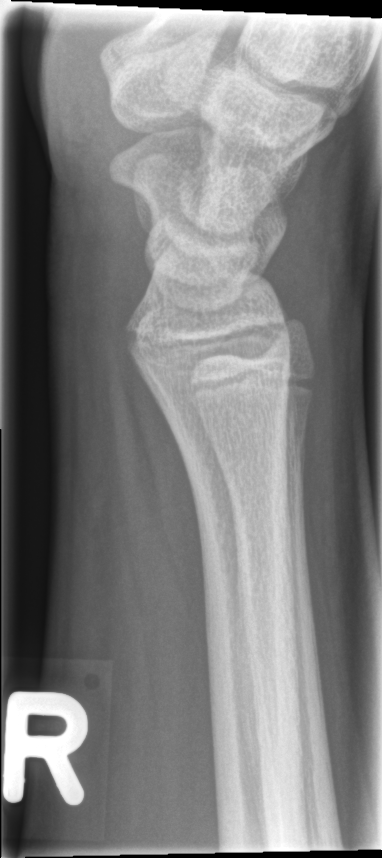 Right wrist XR; lat view; pediatric patient (boy, age 14.8); 382 x 858 px
{
  "fracture": "none labeled"
}